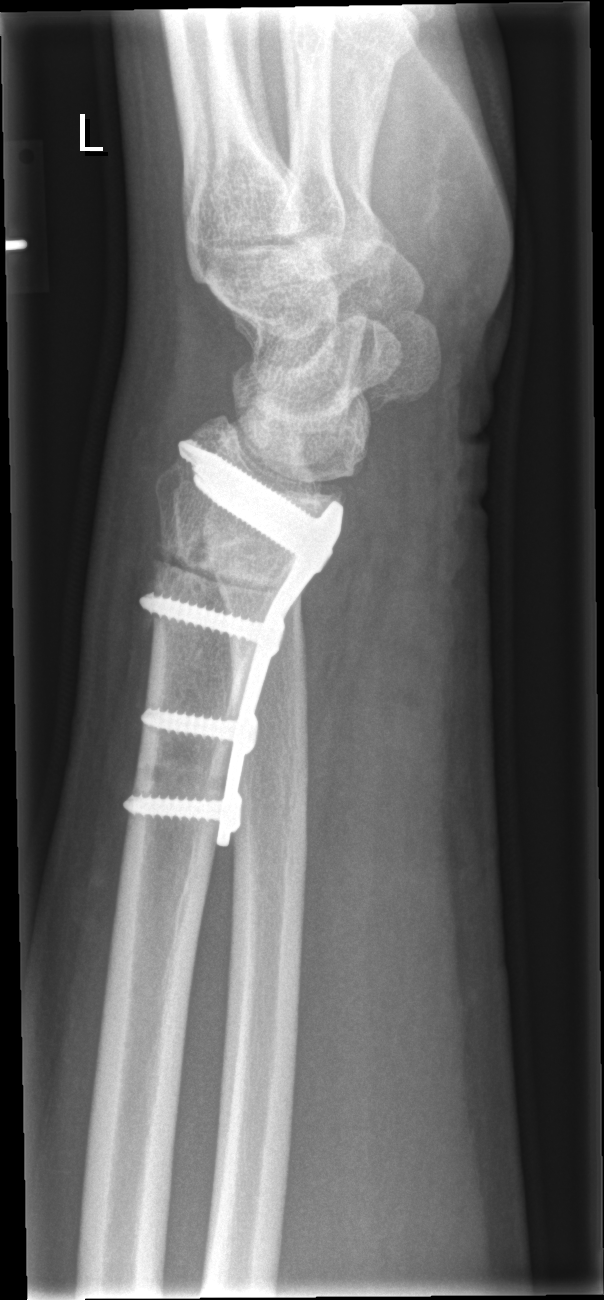

Left plain radiograph of the wrist; lat; follow-up study; 604 x 1300 px.
FINDINGS — (coordinates are [x1, y1, x2, y2] in image pixels) Soft-tissue finding — (286, 418, 492, 1127). Metallic implant identified at (121, 435, 345, 849). No fracture annotation.